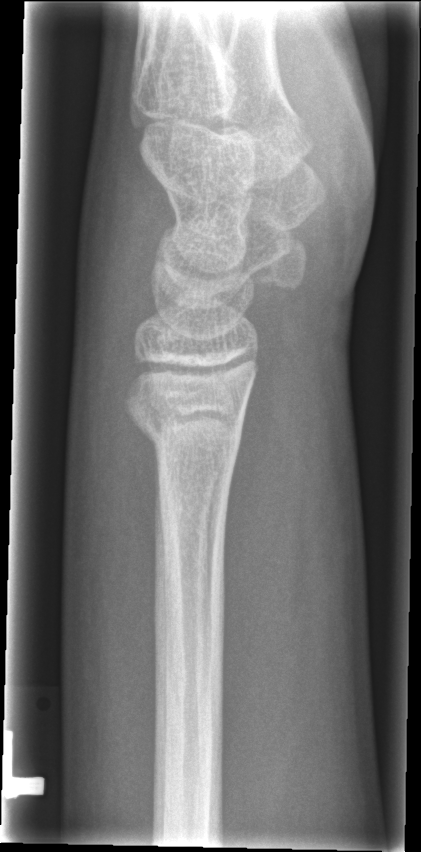

Left pediatric wrist radiograph · lat projection:
(coordinates are [x1, y1, x2, y2] in image pixels)
Q: AO code?
A: AO code 23r-M/2.1
Q: Pronator fat-pad sign?
A: One positive pronator fat-pad sign at bbox(214, 387, 300, 739)
Q: Locate any fractures.
A: One bone fracture at bbox(123, 395, 248, 467)
Q: Is there soft-tissue abnormality?
A: Two soft-tissue findings at bbox(65, 413, 162, 788); bbox(72, 146, 168, 394)